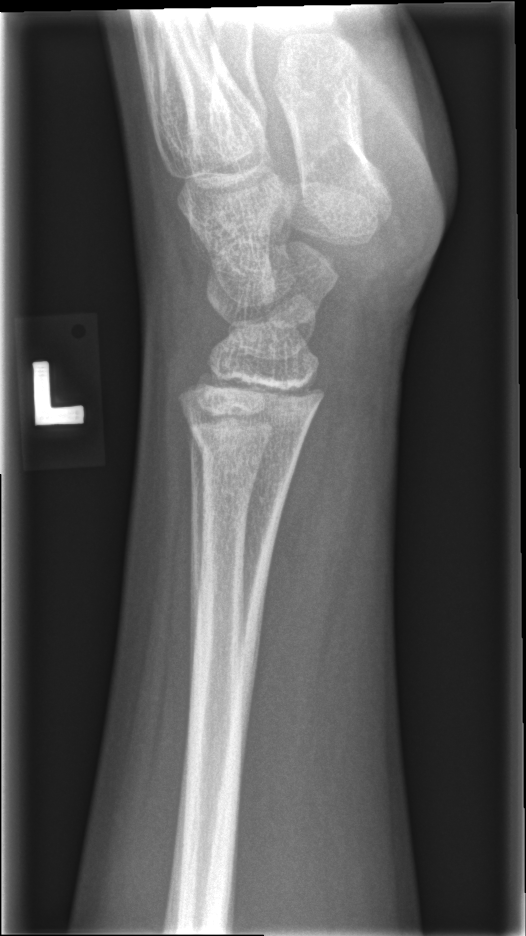 Left wrist X-ray; lat projection; pediatric patient (boy, age 11.8).
(boxes as x1,y1,x2,y2 (top-left / bottom-right, pixel units))
AO code: 23r-M/2.1
fracture: 184,413,307,476